Lateral | Lt pediatric wrist radiograph | index exam: 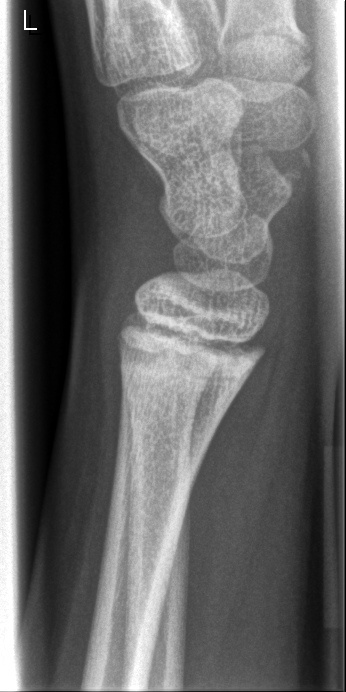 Fracture = none labeled